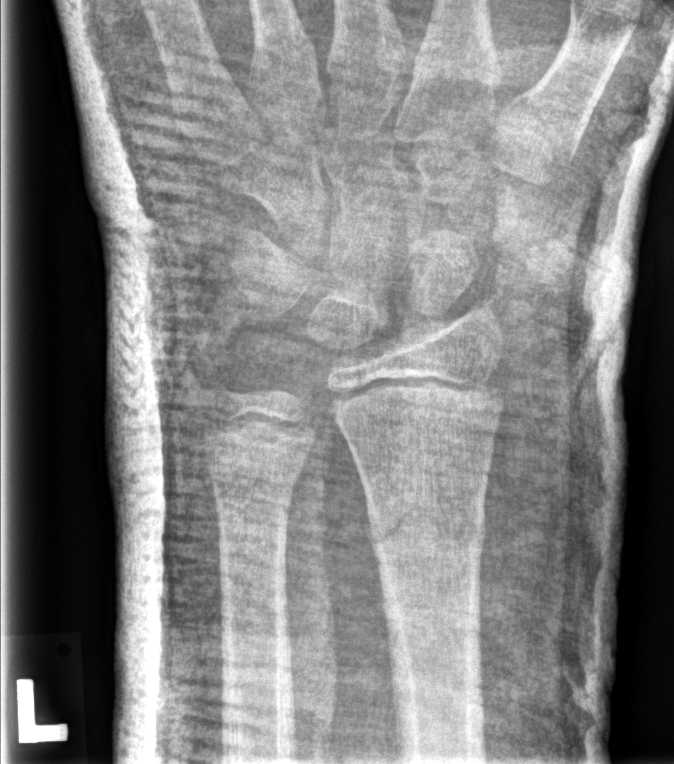
L wrist XR | PA/AP projection | cast present.
Boxes as x1,y1,x2,y2 (top-left / bottom-right, pixel units). AO code 23r-M/3.1. Bone fracture — bbox(364, 492, 488, 568).